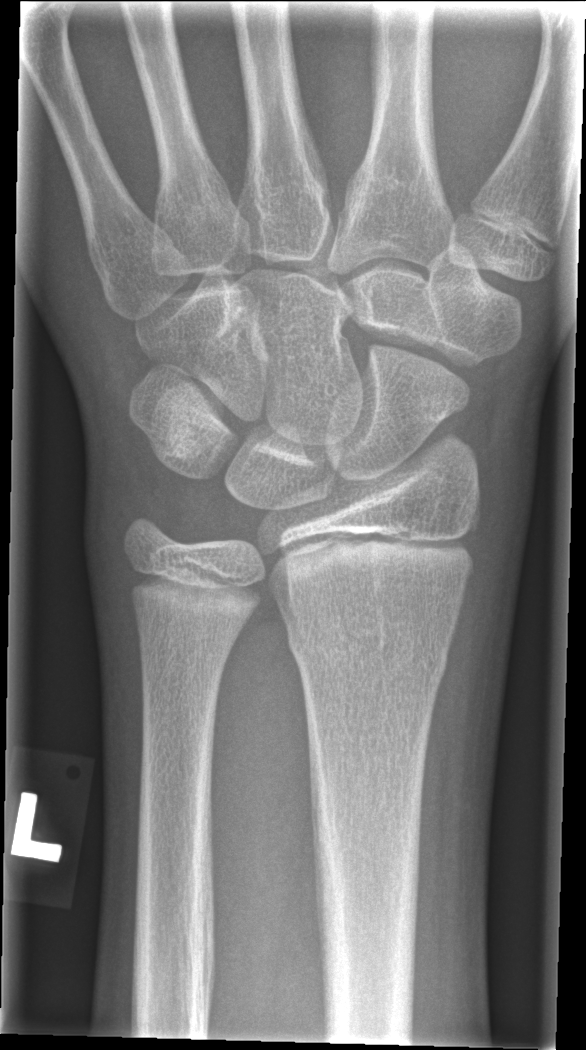

Left wrist pediatric wrist radiograph · PA/AP projection · 14.4-year-old male
(pixel coordinates, top-left origin, xyxy)
Q: Locate any fractures.
A: Fracture — 285 612 451 692
Q: AO code?
A: AO code 23r-M/2.1